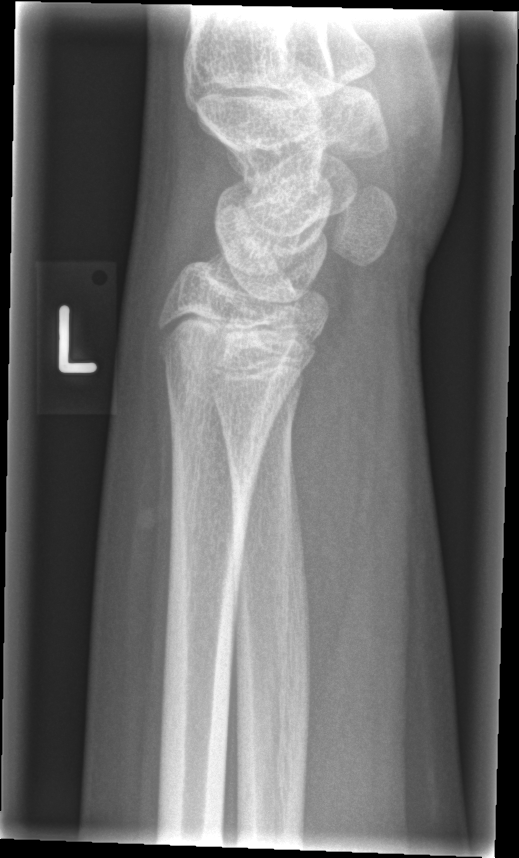

Left wrist plain radiograph of the wrist · lat view · 12.5y F · equivocal findings · Siemens —
Q: Any fracture seen?
A: Fracture: none labeled